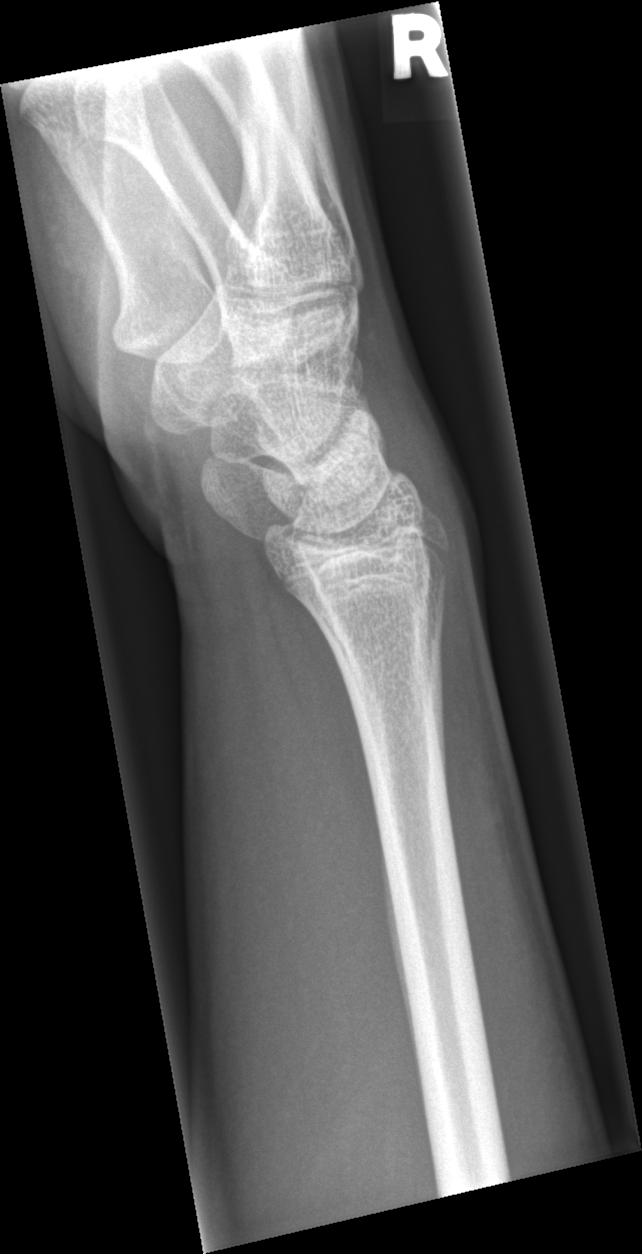 Lateral, right wrist plain radiograph of the wrist —
FINDINGS — Fx: none.